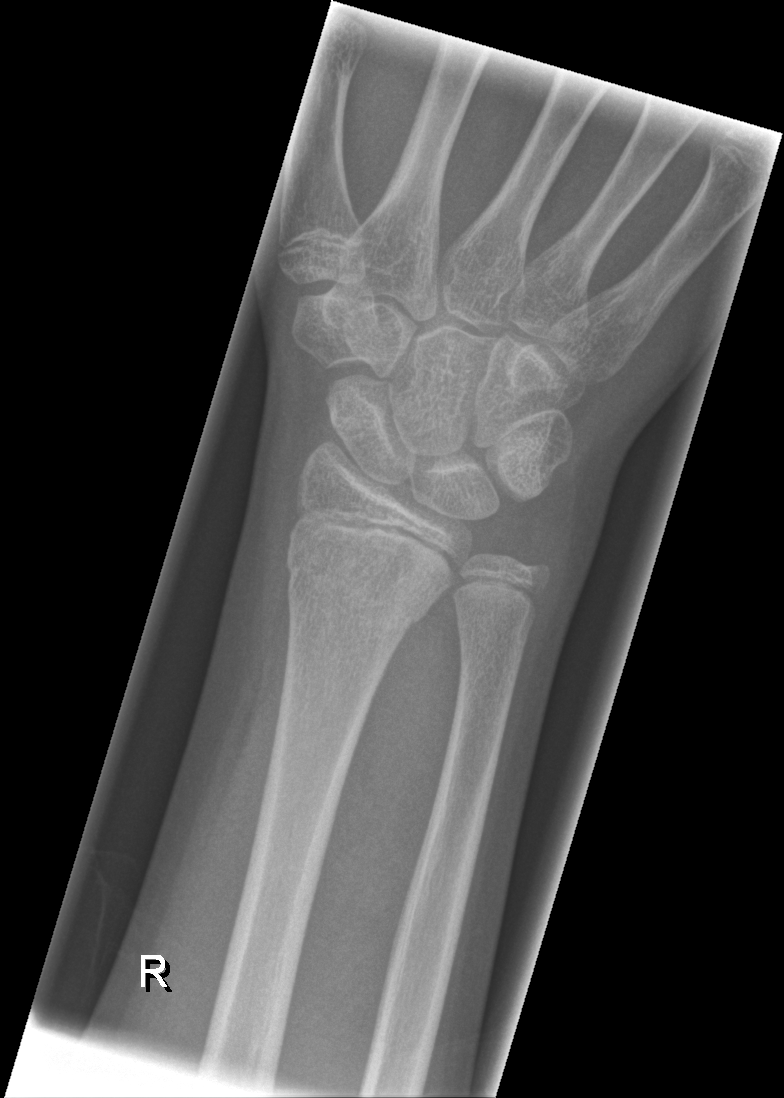
R plain radiograph of the wrist | PA | 12-year-old girl:
- One fracture at bbox(279, 523, 435, 640).
- AO code 23r-M/2.1; 23u-E/7.